Lateral · left wrist plain film · age 8.9 y, female · presentation radiograph
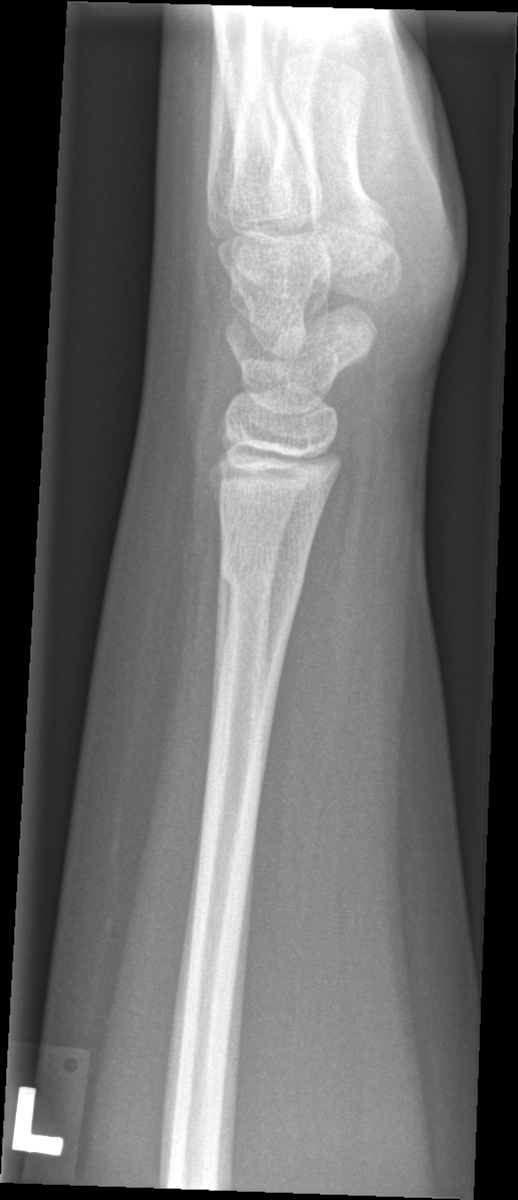

  fracture: (216, 537, 311, 605)